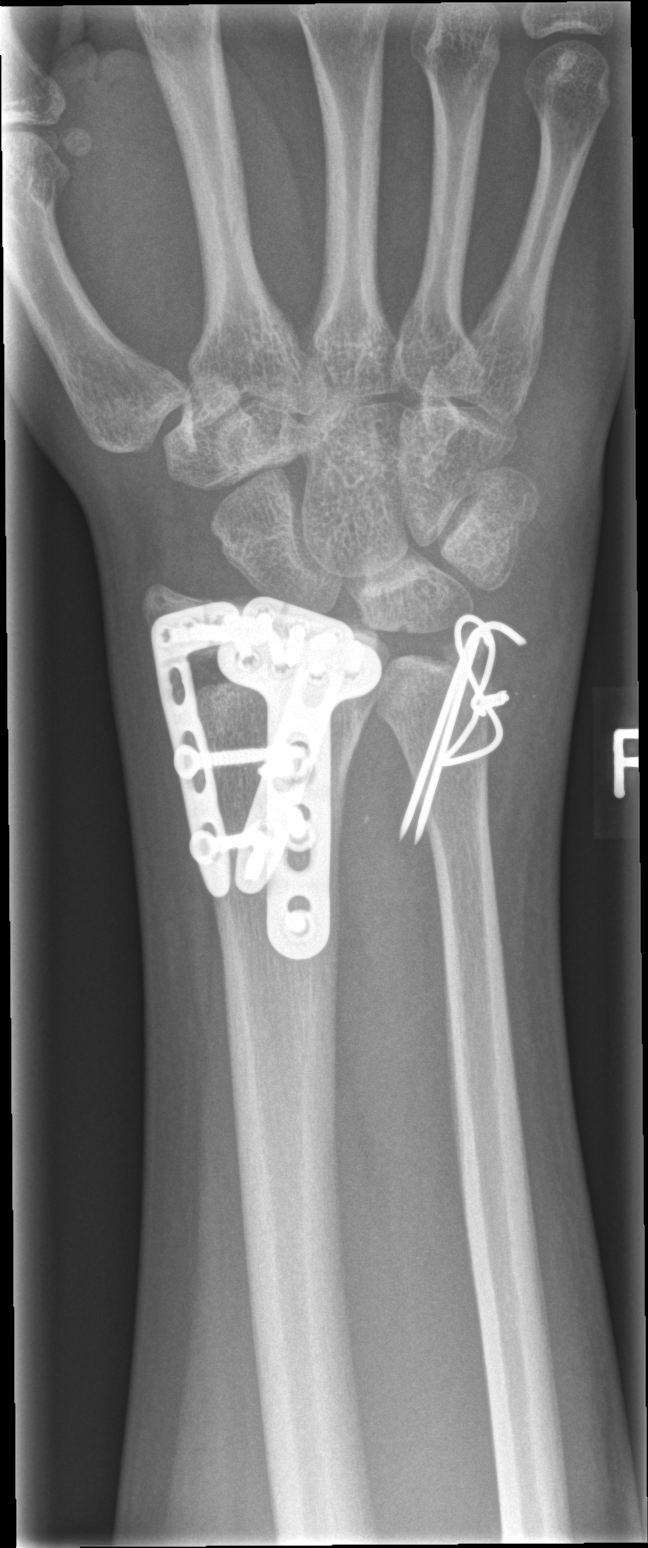
Right pediatric wrist radiograph · AP · pediatric patient (male, age 15.9) · follow-up · 648 by 1548 pixels:
* Pixel coordinates, top-left origin, xyxy.
* No fracture annotation.
* Osteopenia.
* Hardware — bbox(148, 593, 386, 964); bbox(396, 614, 525, 849).